Lat | left wrist plain film | follow-up.
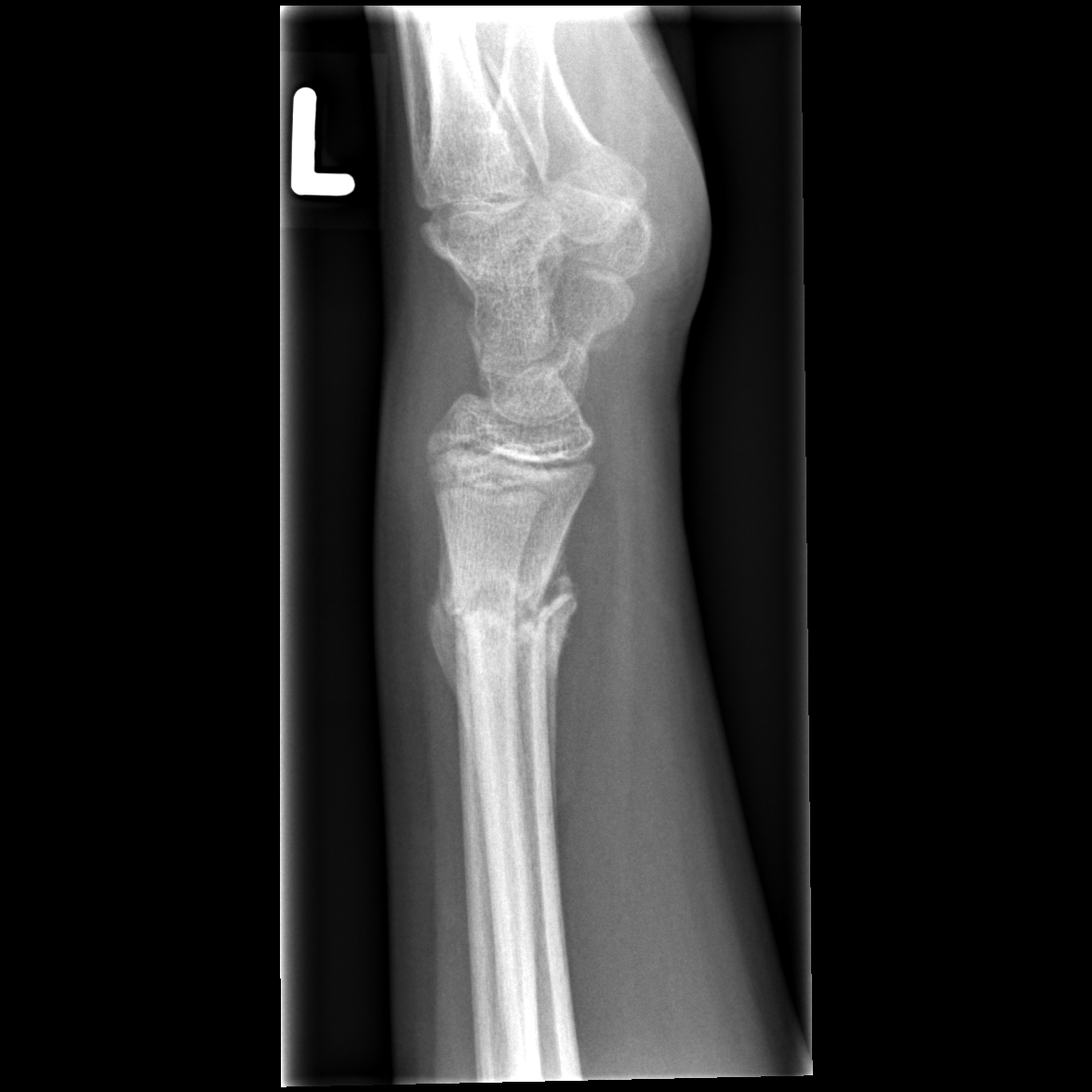
FINDINGS — (bounding boxes in image-pixel xyxy) Periosteal new bone — (left=424, top=499, right=482, bottom=784) (left=538, top=498, right=582, bottom=857). AO/OTA classification: 23r-M/3.1; 23u-E/7. Bone fracture: (left=443, top=568, right=573, bottom=641).